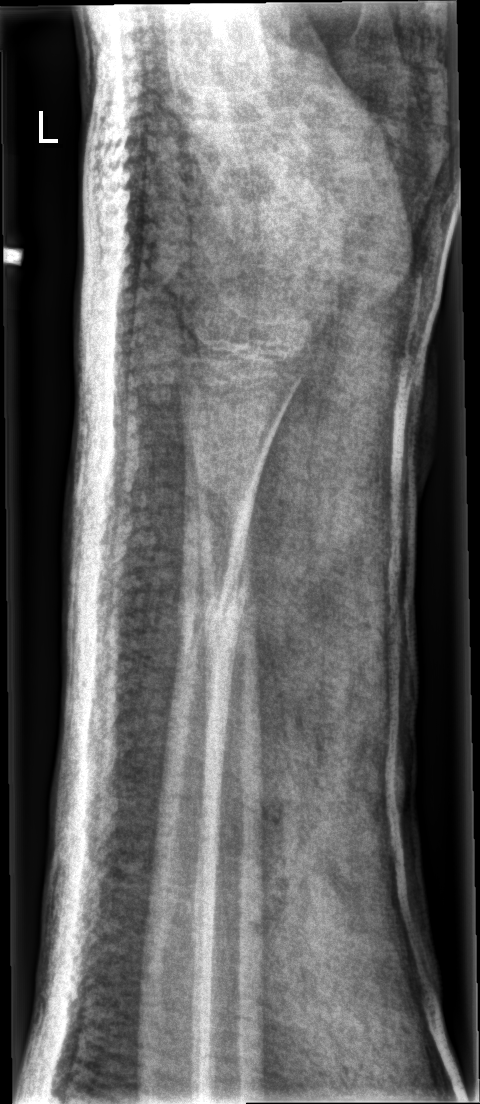
Lateral projection | L pediatric wrist radiograph | cast in situ | detector: Siemens —
Fracture — bbox(172, 555, 252, 643). Fracture classified AO/OTA 22r-D/5.1.